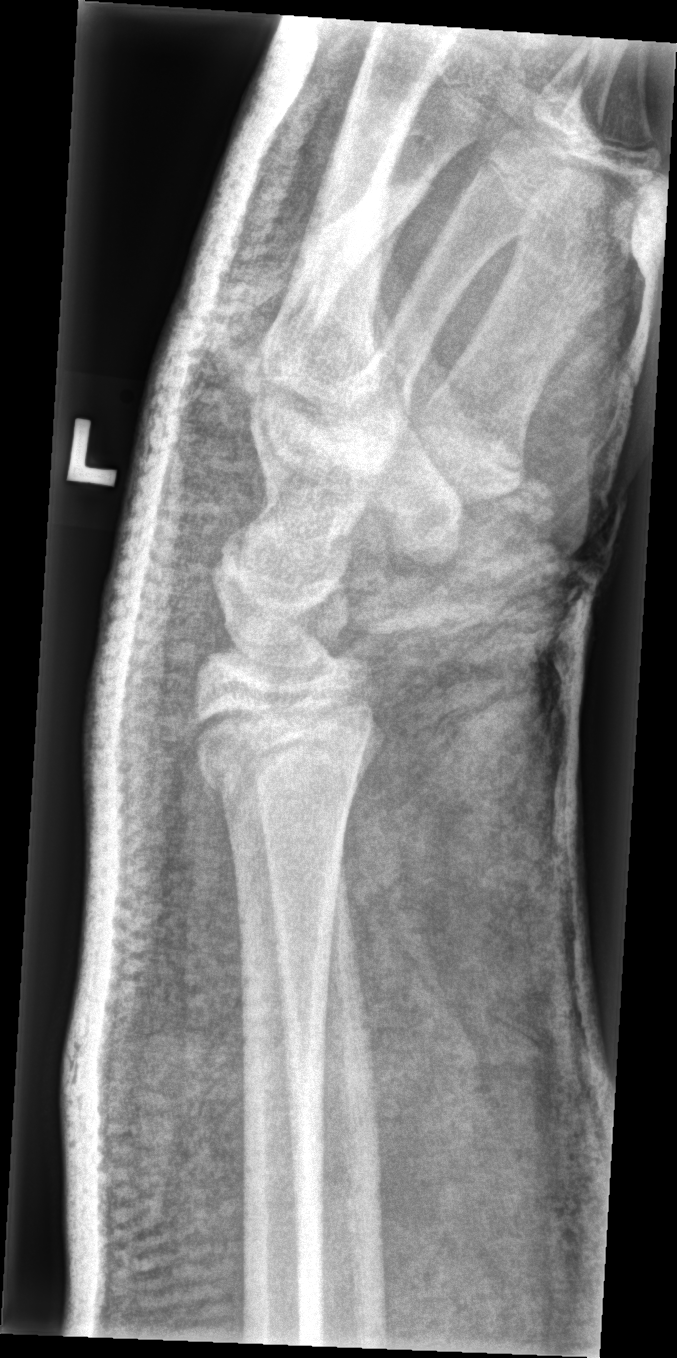 Lt wrist plain film; lateral view; 677x1358 —
  # boxes as x1,y1,x2,y2 (top-left / bottom-right, pixel units)
  fracture: 1 @ bbox(187, 711, 388, 815)
  ao: 23r-E/2.1; 23u-E/7